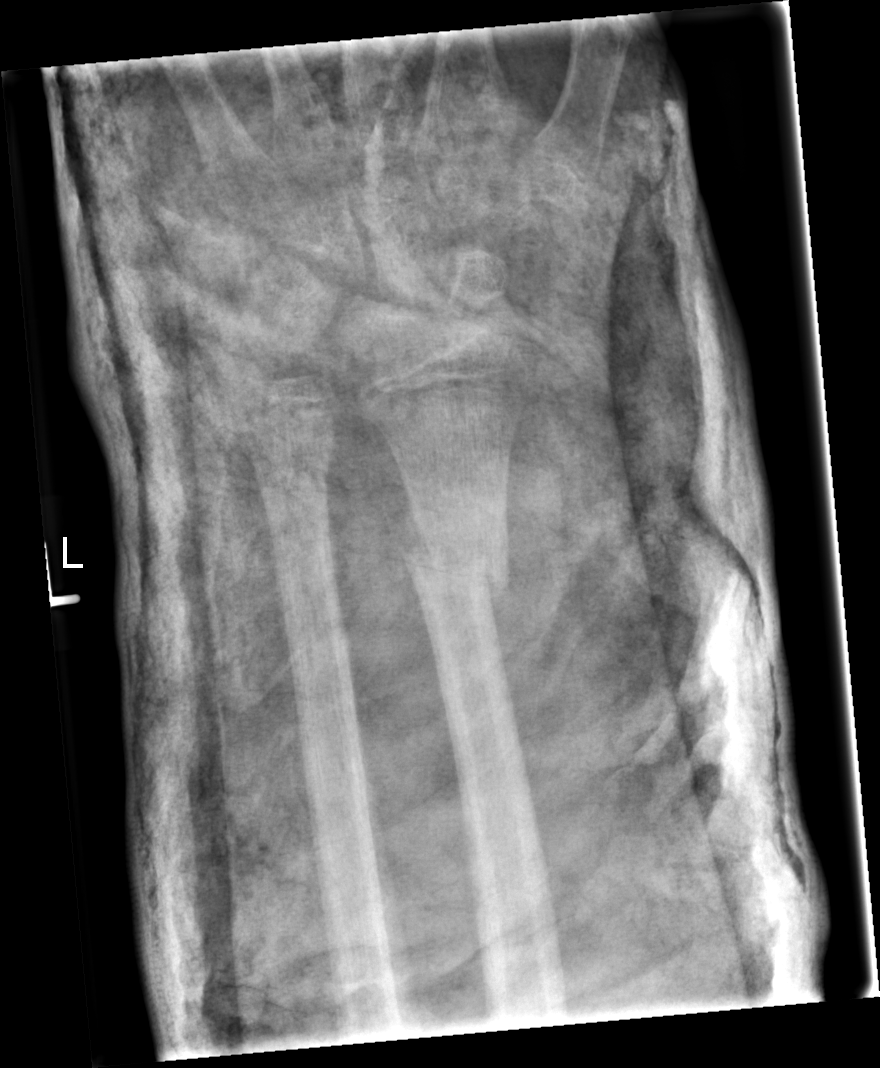 L wrist X-ray, frontal view, follow-up:
Bone fractures — [393, 528, 515, 610]; [244, 434, 337, 503].